L wrist radiograph | lateral | acquired on Siemens

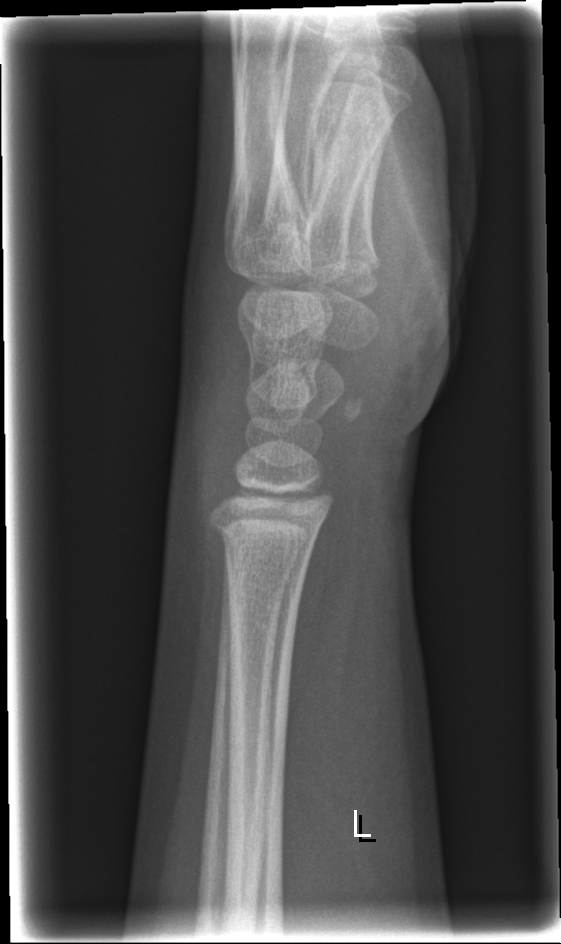

Fx: <204,505>-<324,552>.
One soft-tissue swelling at <170,262>-<252,509>.
Fracture classified AO/OTA 23r-M/2.1.